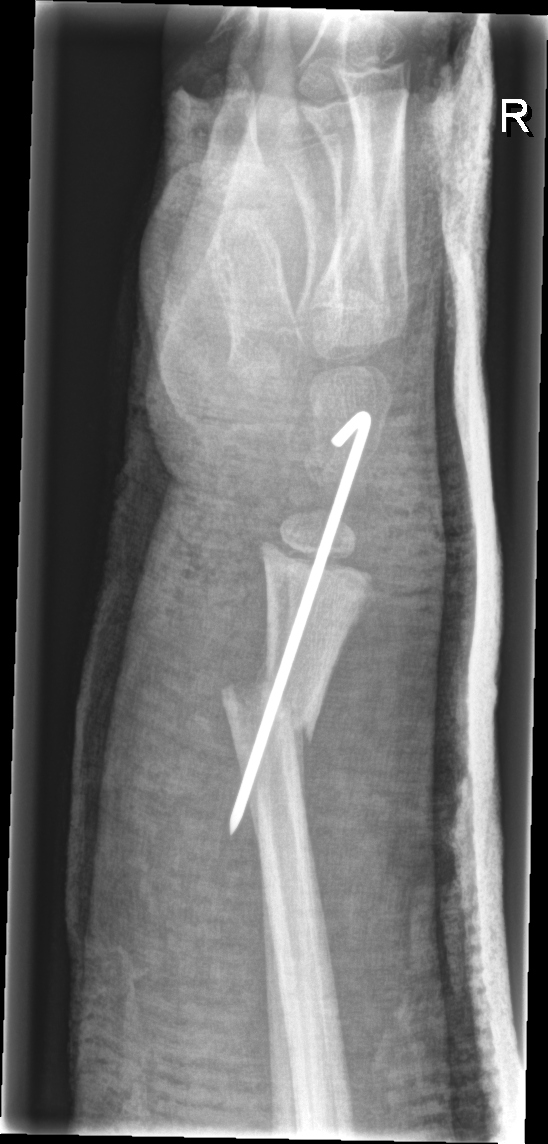

Lateral | right wrist pediatric wrist radiograph | age 7.4 y, male | cast present —
{
  "_coords": "boxes as x1,y1,x2,y2 (top-left / bottom-right, pixel units)",
  "fracture": "1 @ 217 675 323 755",
  "metal": "226 408 376 836"
}